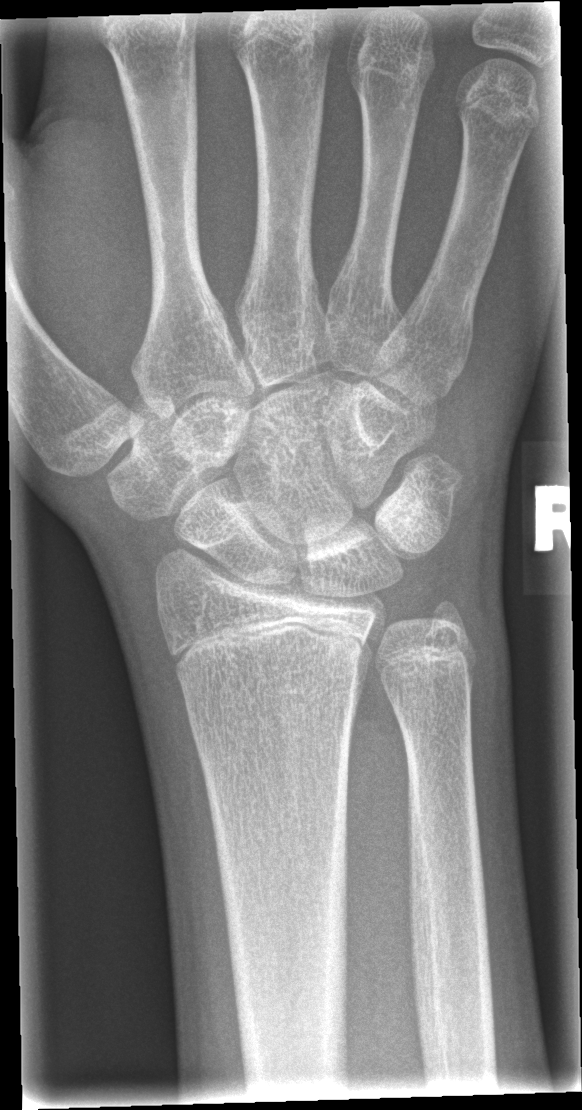
Posteroanterior projection | R plain radiograph of the wrist | initial study.
FINDINGS: No fracture annotation.